Left wrist radiograph | lat projection | follow-up study —

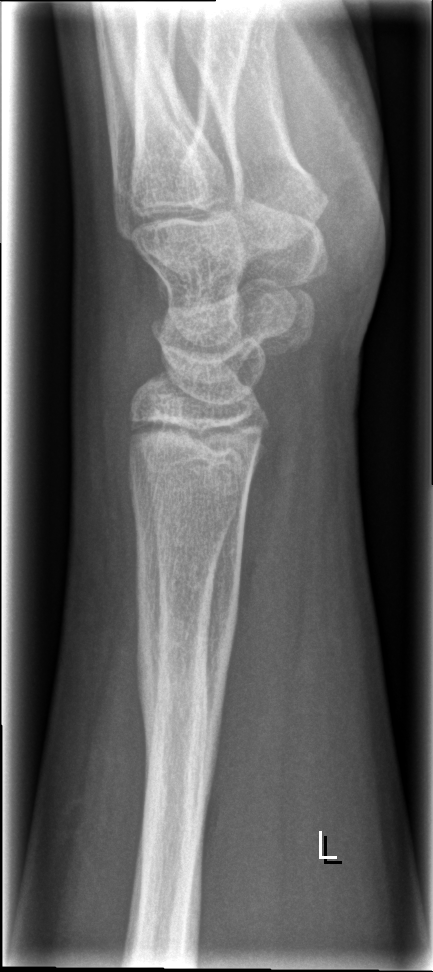 Bounding boxes in image-pixel xyxy. Bone fracture identified at [136, 604, 238, 764].